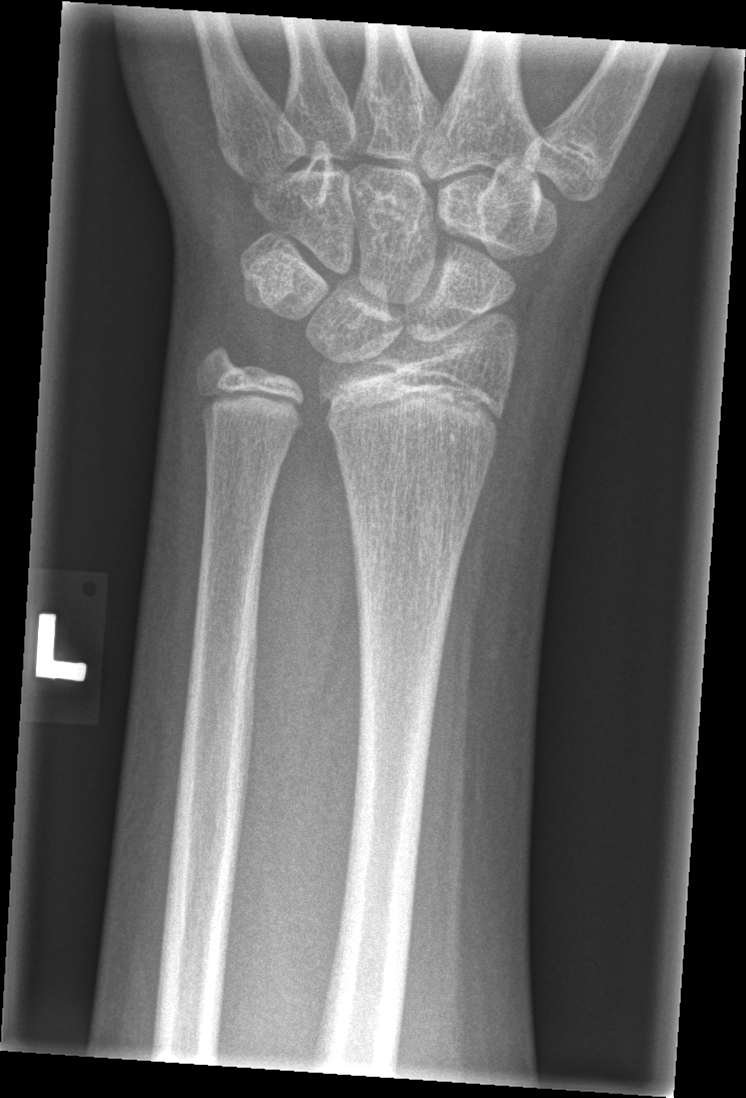

Left wrist X-ray | PA | pediatric patient (female, age 12.3) | index exam.
{"fracture": "none labeled"}